Lateral; left plain radiograph of the wrist; 10.3y F; 506 x 1271 px —
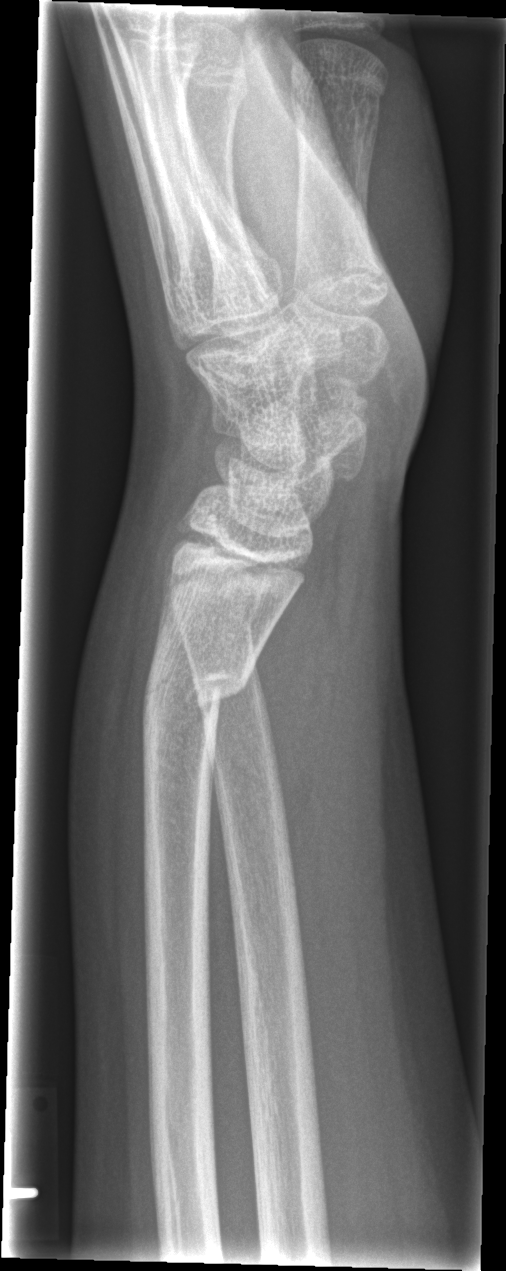
{
  "softtissue": "<64,533>-<167,972>",
  "fracture": "2 @ <134,657>-<265,750> <170,591>-<264,657>",
  "pronatorsign": "<250,540>-<343,850>"
}